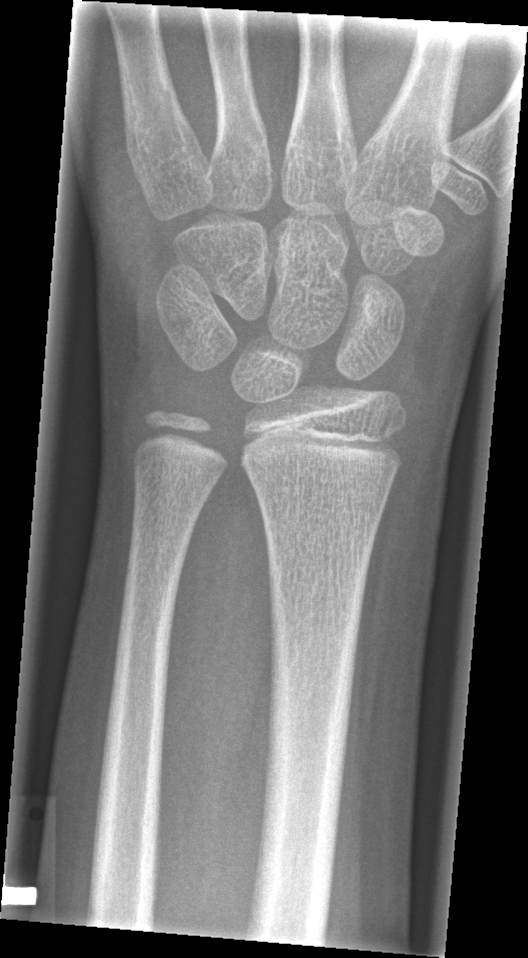 Left wrist plain film, PA projection, boy, 11.7 yo, index exam
fracture: none labeled